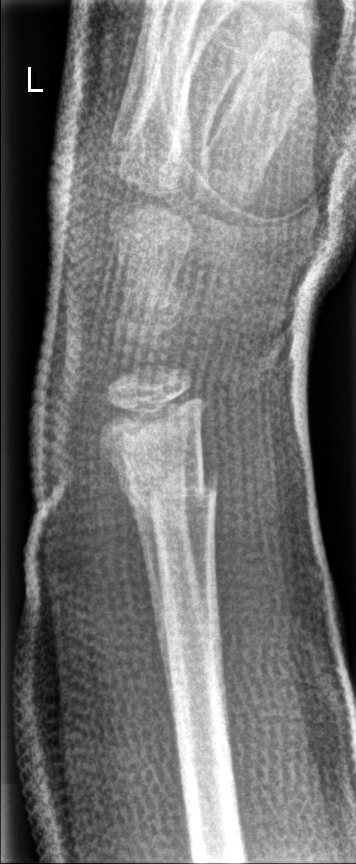

Left wrist plain film, lateral view, 6.4-year-old girl:
Fracture — bbox(122, 465, 220, 522). Fracture classified AO/OTA 23r-M/3.1; 23u-M/2.1.